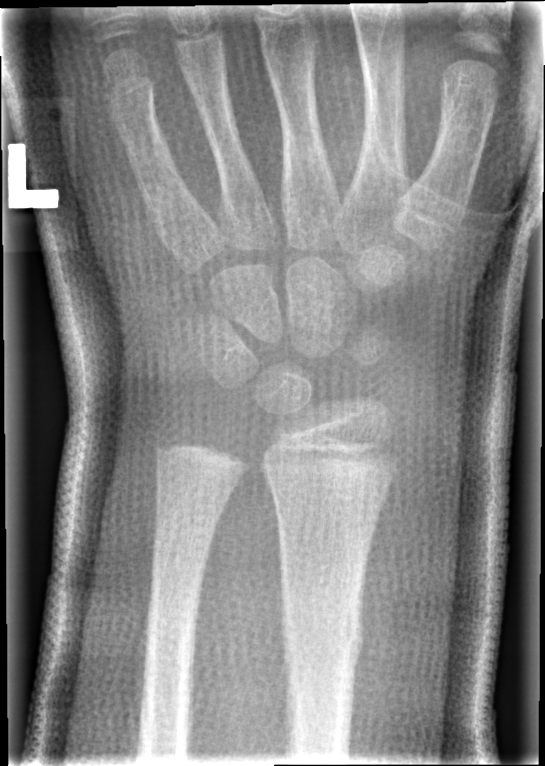 Left wrist plain film · posteroanterior
(pixel coordinates, top-left origin, xyxy)
AO code = 22r-D/2.1
Fx = [x1=278, y1=611, x2=364, y2=661]